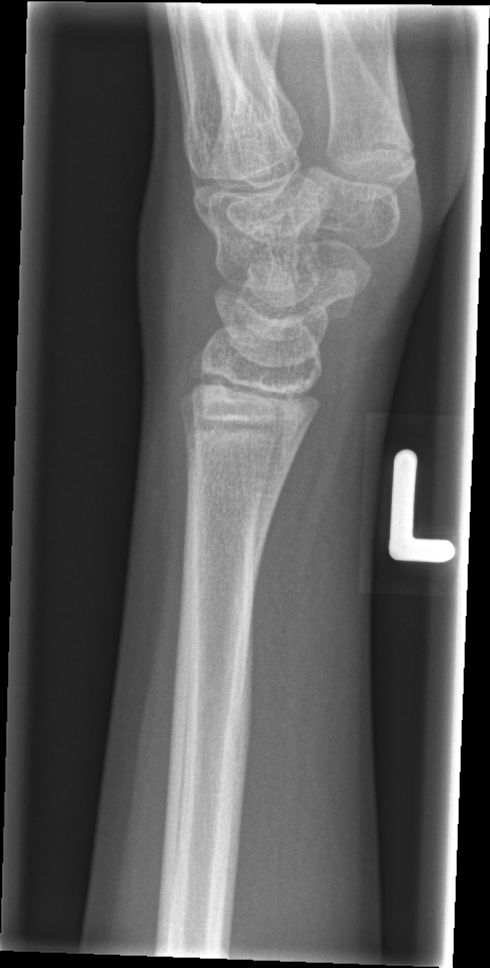
Lateral | Lt wrist X-ray | girl, 11.4 yo | initial study:
Bone fracture = none labeled